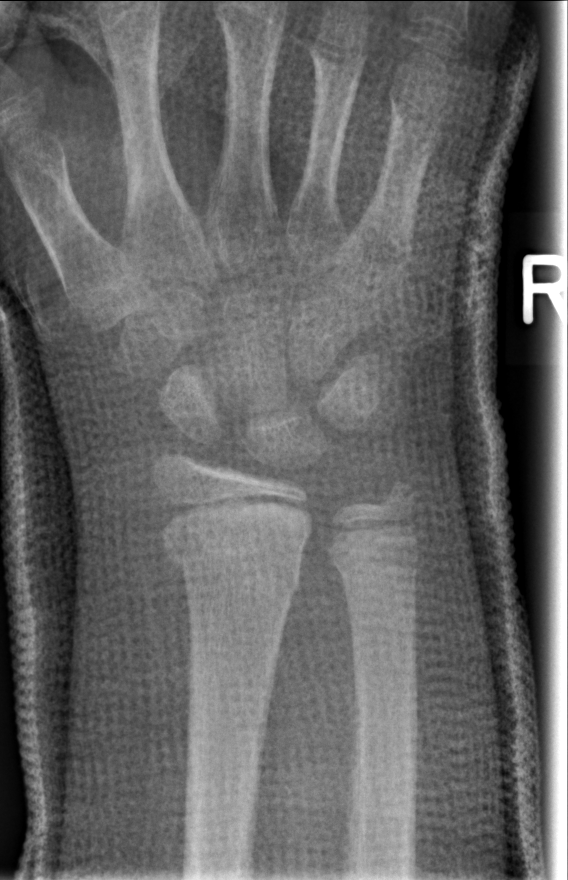
R pediatric wrist radiograph | frontal view | in cast | 568x880:
Findings: Two Fx at [x1=151, y1=497, x2=306, y2=605] [x1=373, y1=469, x2=427, y2=522]. AO code 23r-E/2.1; 23u-E/7.